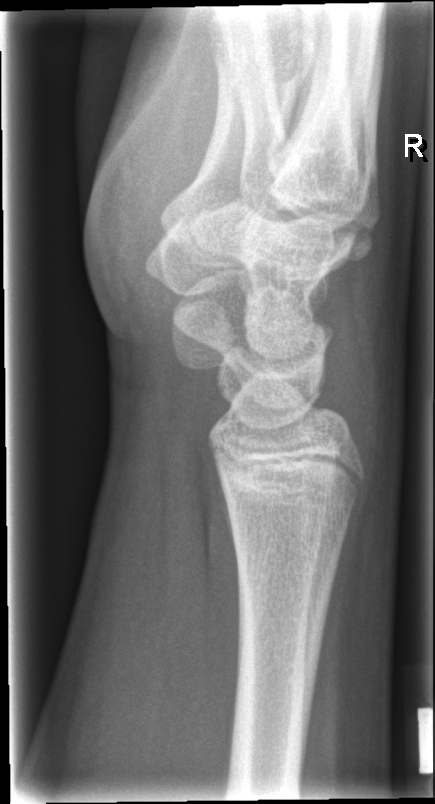
Lateral projection · R wrist XR · pediatric patient (female, age 12.5) · index exam:
Findings: No fracture bounding box.